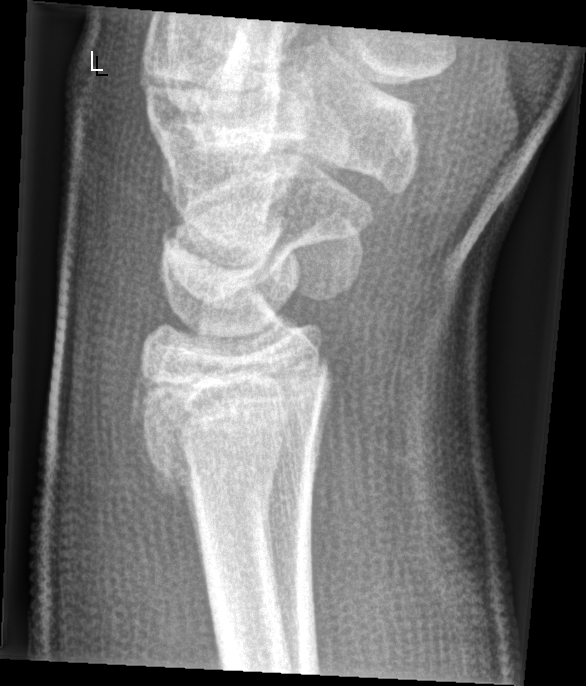 Left wrist plain film · lateral view · cast present · Siemens · image 84.4 mm wide —
Q: What is the AO/OTA classification?
A: AO code 23r-E/2.1; 23u-E/7
Q: Any fracture seen?
A: Bone fracture — bbox(124, 339, 331, 512)